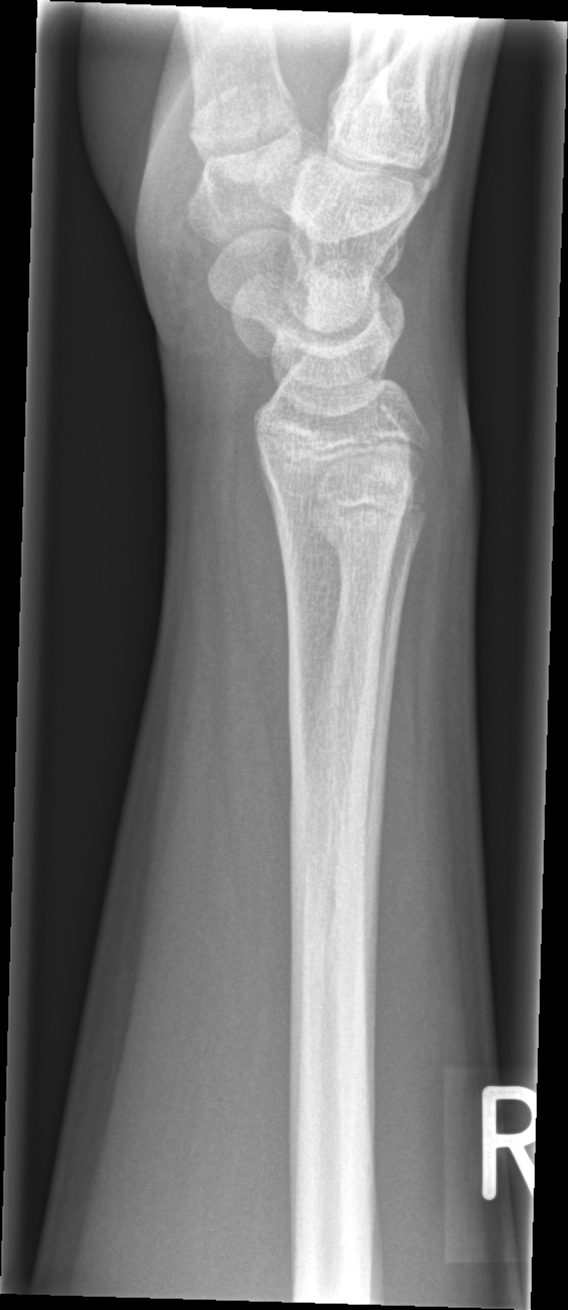
R wrist X-ray | lat | initial study | Siemens | 568 by 1310 pixels.
FINDINGS — Fx identified at 306,448,436,562. Fracture classified AO/OTA 23u-E/4.